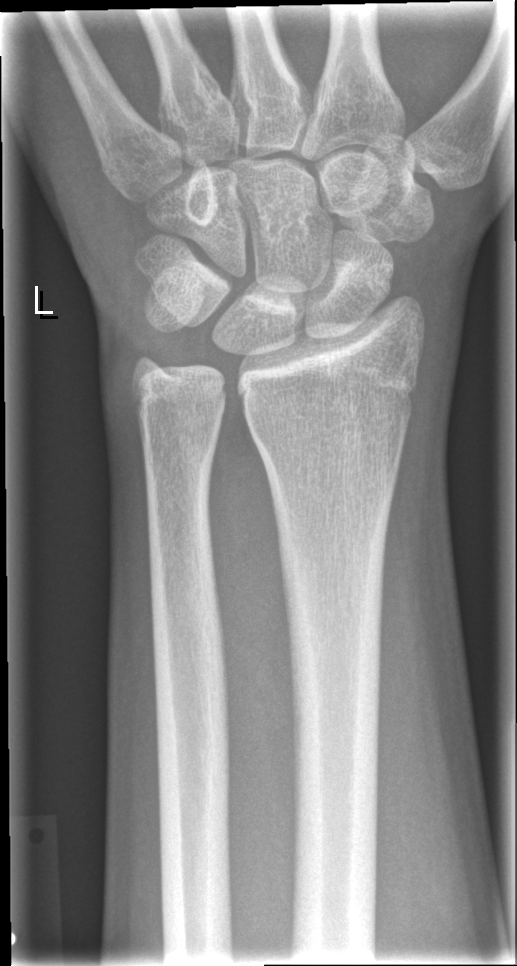 PA/AP view, Lt wrist radiograph, 14.7y F —
bone fracture = none labeled